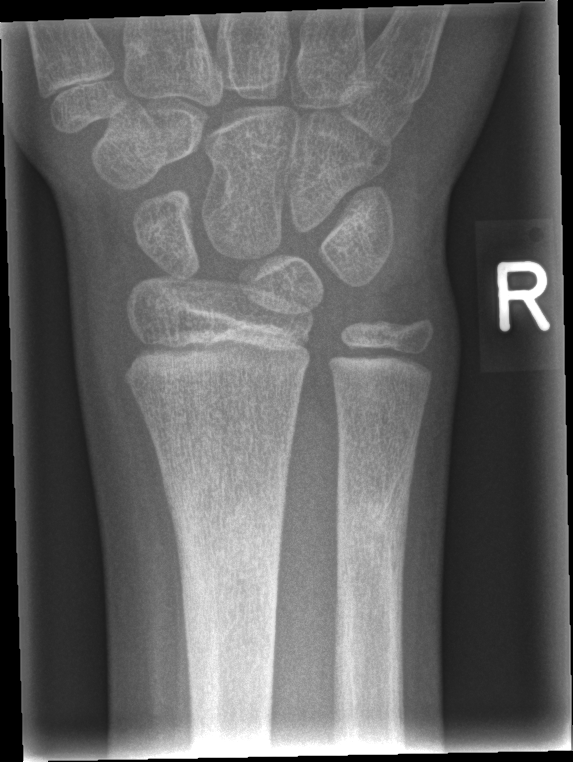
AP projection, right wrist radiograph, follow-up study, 573 by 762 pixels:
Fx = 2 @ <171,469>-<287,681>, <330,468>-<415,611>
AO code = 23-M/3.1